Lateral view · Lt wrist X-ray · follow-up
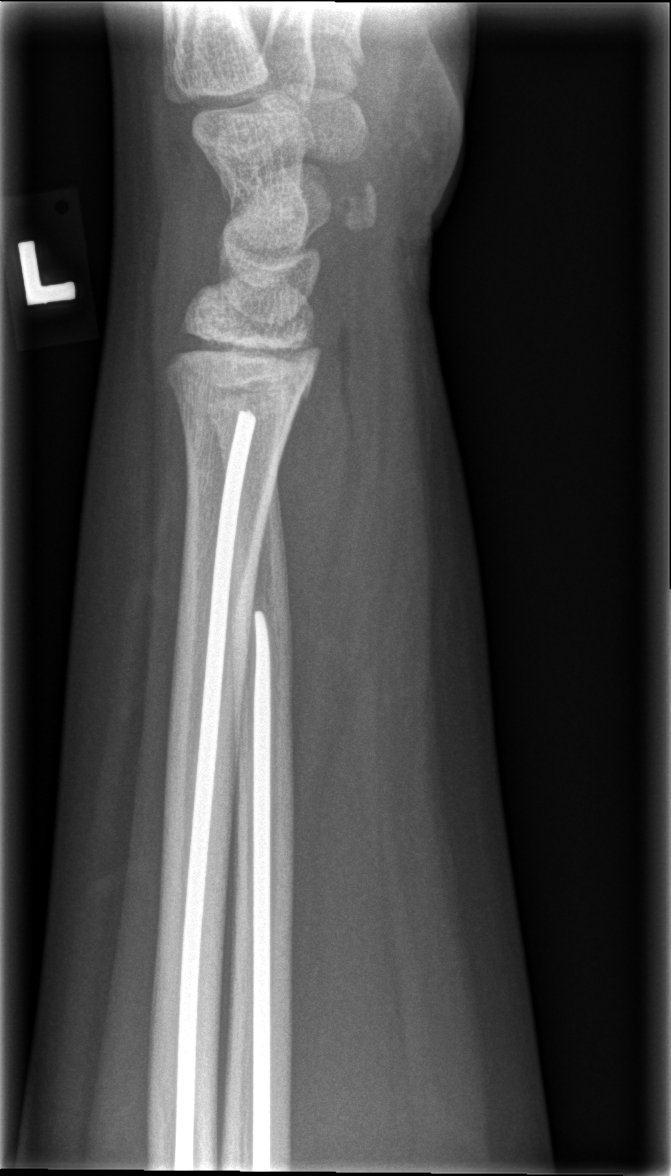
(coordinates are [x1, y1, x2, y2] in image pixels)
Fx = 1 @ [x1=163, y1=333, x2=326, y2=407]
pronator quadratus fat-pad sign = [x1=273, y1=337, x2=371, y2=803]
metallic hardware = 2 @ [x1=174, y1=413, x2=253, y2=1167] [x1=253, y1=610, x2=274, y2=1169]